Lateral projection; right wrist radiograph; image 75.9 mm wide.

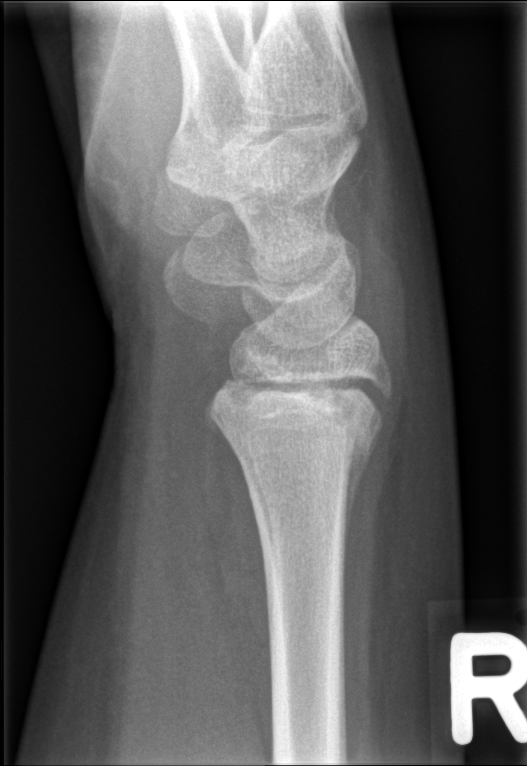 FINDINGS — One fracture at (203, 367, 388, 471).